L wrist radiograph · AP · 7.7y M · follow-up study · imaged through cast · image width 87.4 mm.

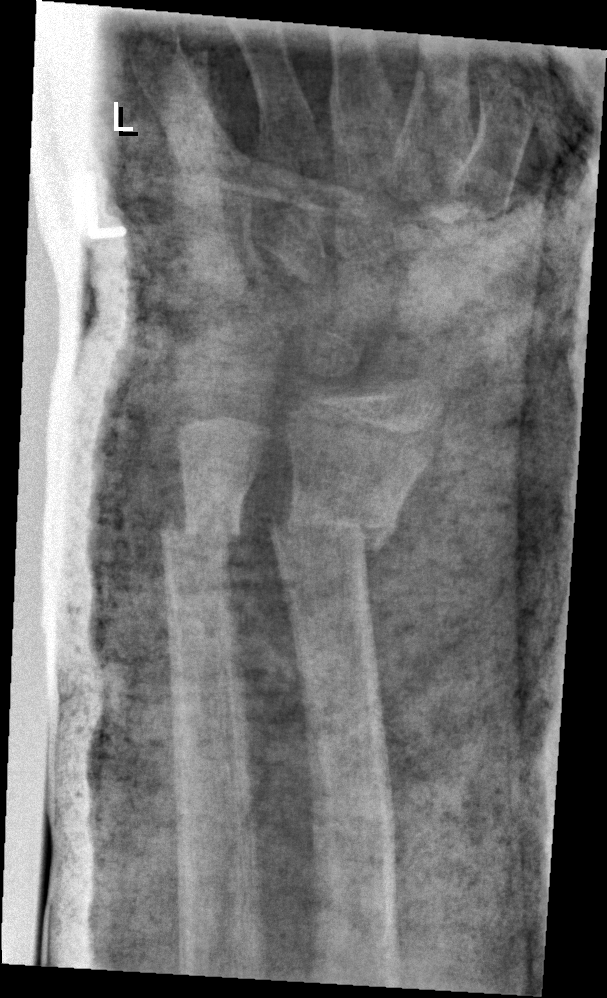

* Fracture: [x1=268, y1=491, x2=402, y2=565]; [x1=156, y1=511, x2=244, y2=552].